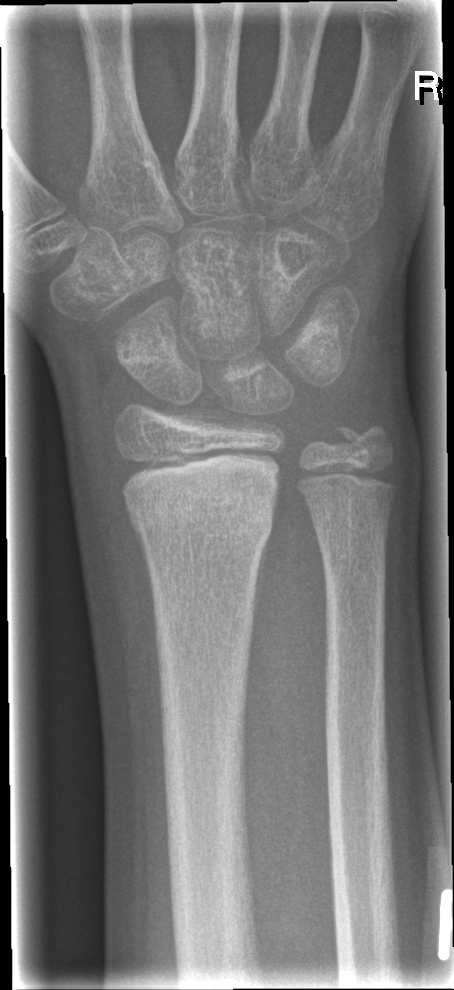
AP view · right wrist X-ray · subsequent exam · 454 by 990 pixels:
FINDINGS — One periosteal reaction at 252,532,270,636. Osteopenic. Two fractures at 125,492,277,552; 330,408,398,468.